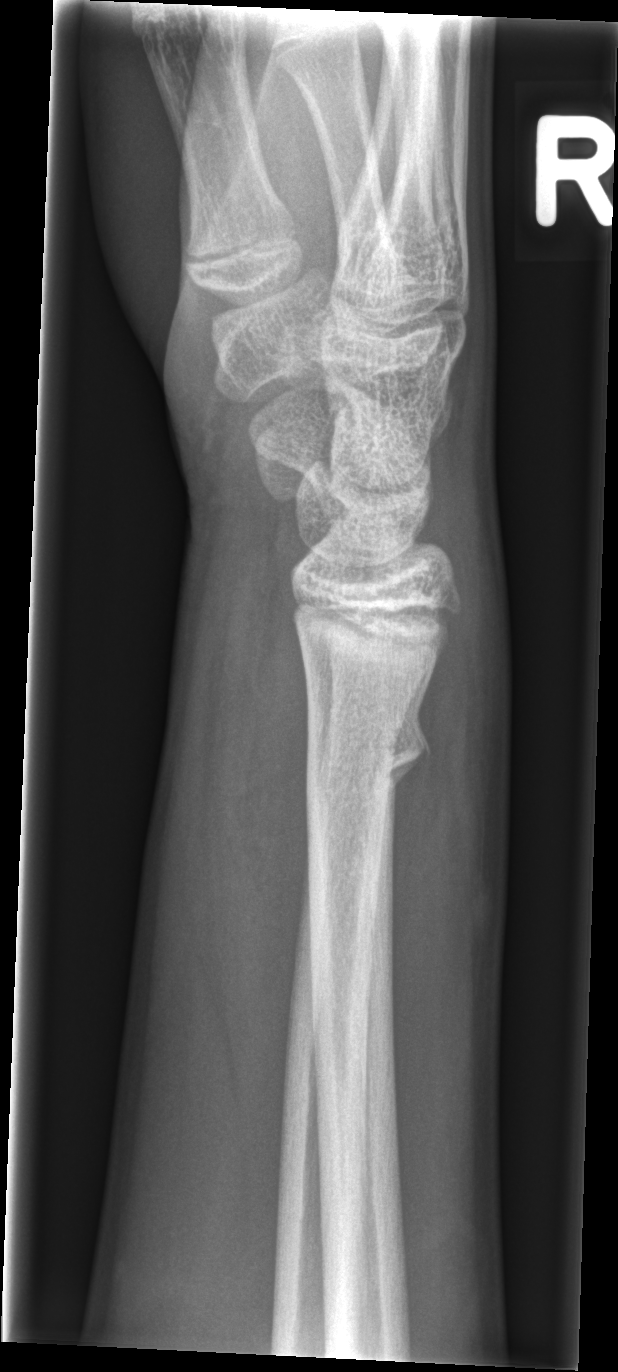 Lat projection, right wrist XR, pediatric patient (male, age 11.7).
Bounding boxes in image-pixel xyxy.
Bone fracture — (left=302, top=703, right=437, bottom=811).
Pronator sign — (left=234, top=592, right=313, bottom=1031).